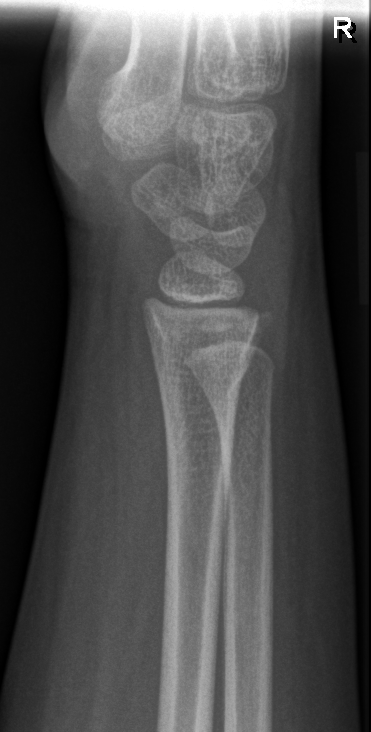

Right wrist plain film · lat view · 53.4 mm image width · 371 by 732 pixels:
Fx = [145, 340, 262, 413]